Lateral projection | right wrist plain radiograph of the wrist | male, 10.3 yo:

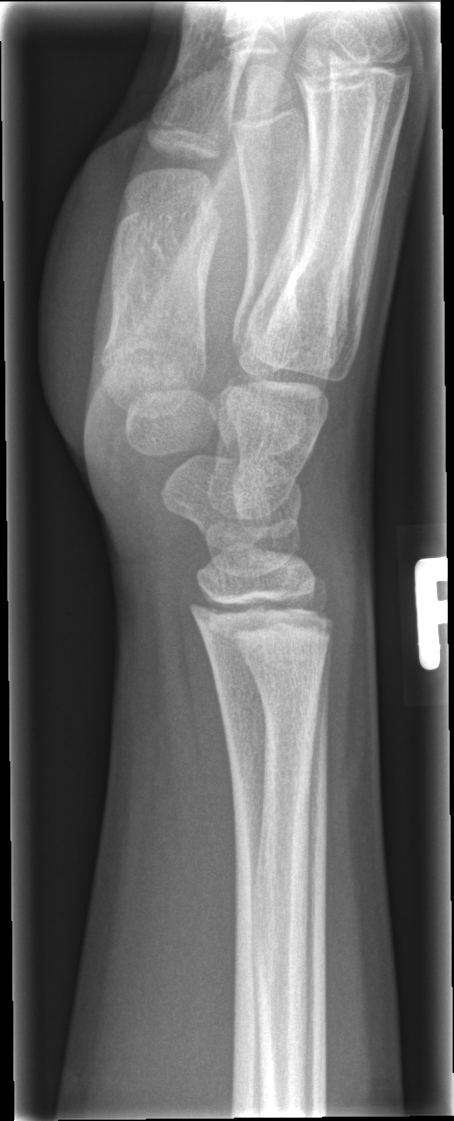 Q: What is the AO/OTA classification?
A: AO code 23u-E/1
Q: Fracture present?
A: Fracture present, but no bounding box because it is not clearly seen in this view